Lat | L wrist plain film | index exam | acquired on Siemens 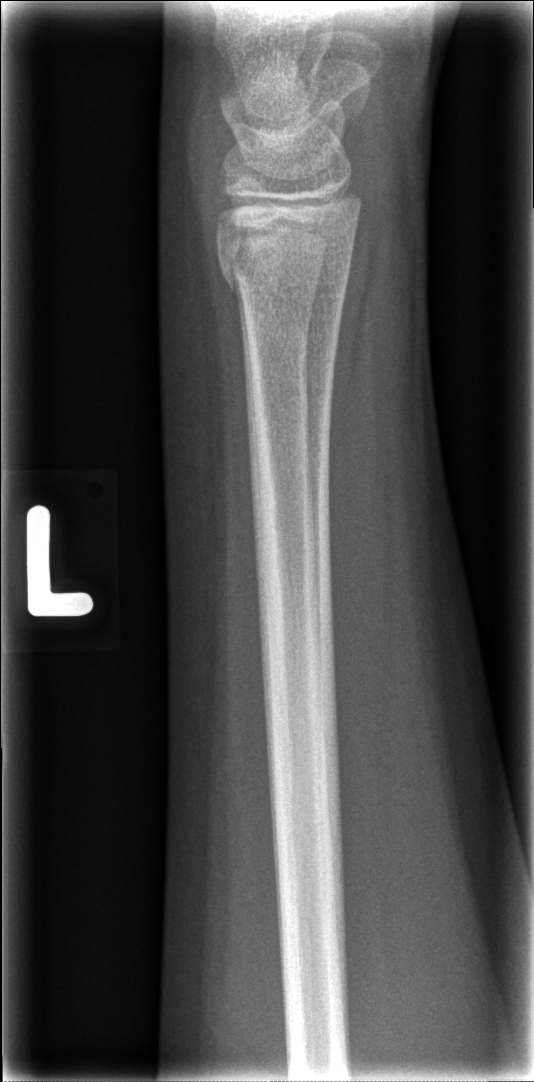
Bone fracture identified at bbox(213, 224, 358, 320). AO code 23r-M/3.1; 23u-E/7.